Lt wrist radiograph, PA/AP projection, 15.9y M, index exam
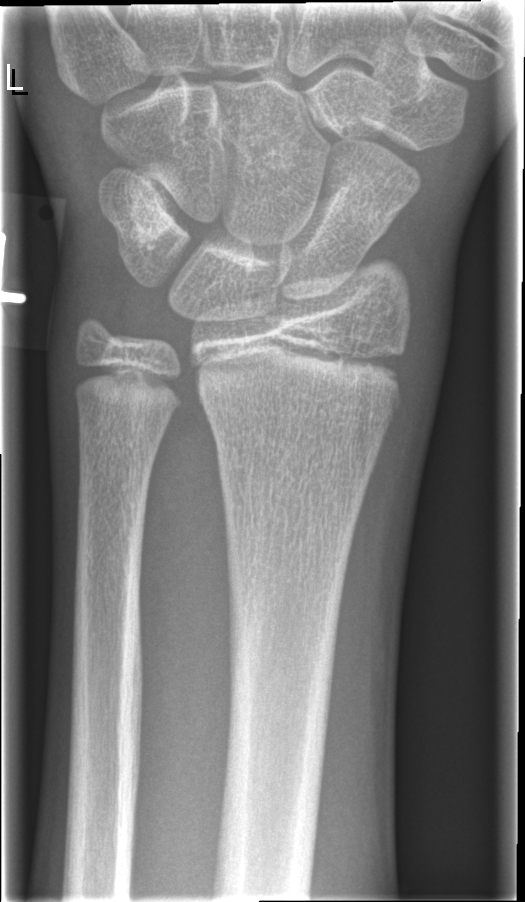

• Fx: none.